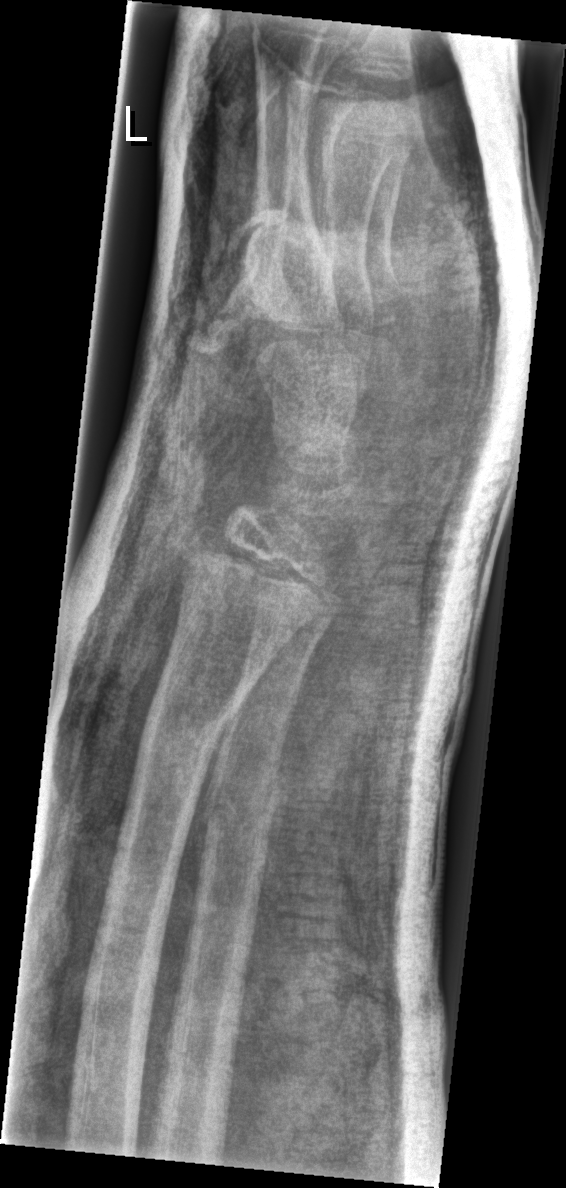 Lat · left wrist plain film · follow-up study · imaged through cast —
Fracture classified AO/OTA 23-M/3.1. Fx: bbox(128, 674, 243, 767), bbox(197, 760, 286, 871).